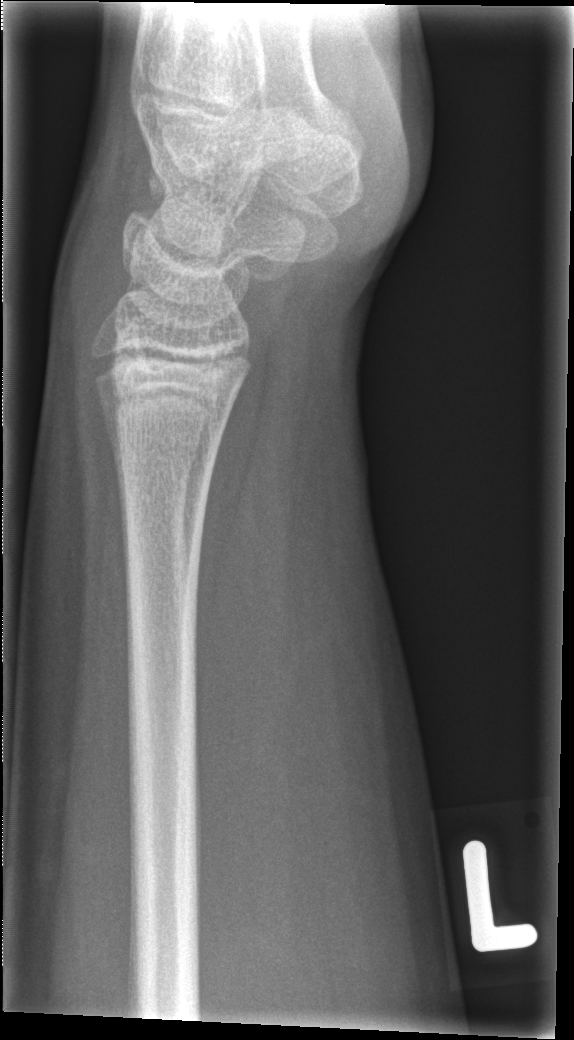

Lat projection, Lt wrist XR, initial study, 574 by 1040 pixels
Fracture: none labeled.